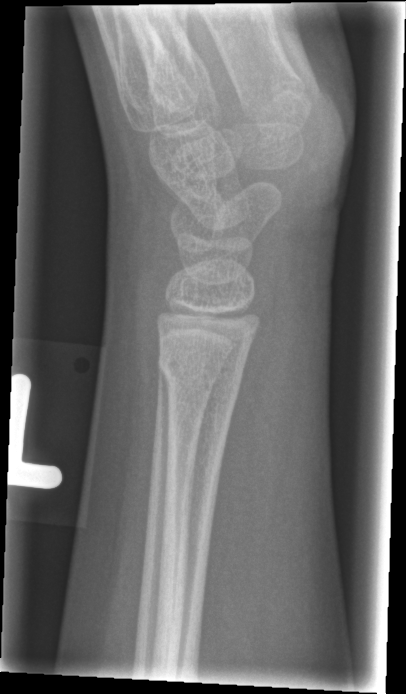

Left wrist XR · lat view
(pixel coordinates, top-left origin, xyxy)
AO code: 23r-M/2.1
Fx: bbox(156, 347, 250, 391)